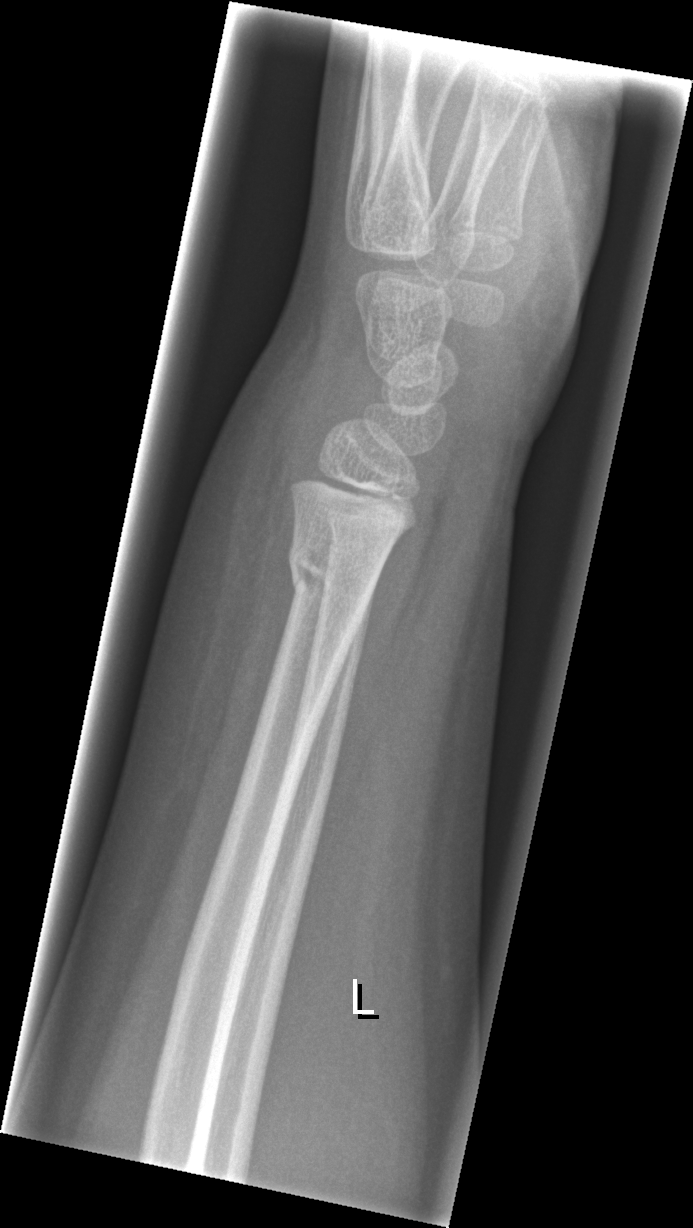

L wrist XR · lateral view · 6.5y M · 693 x 1228 px:
# boxes as x1,y1,x2,y2 (top-left / bottom-right, pixel units)
fracture: 286 521 382 600
  322 511 402 571
softtissue: 1 @ 142 305 345 863